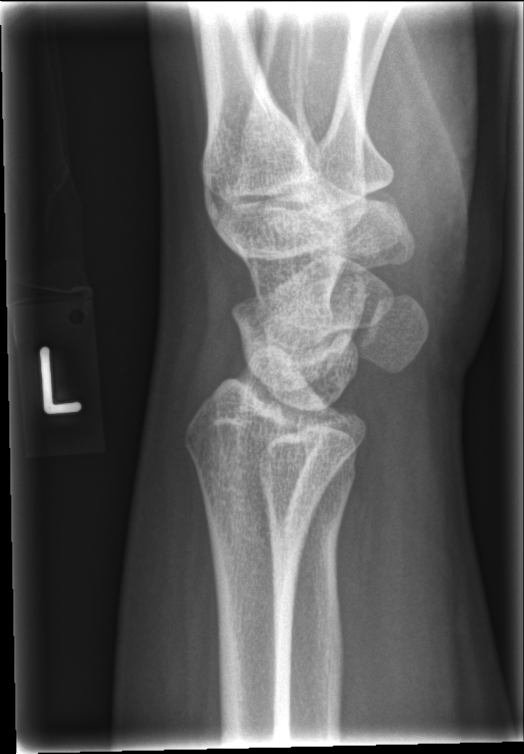
Lat projection; Lt pediatric wrist radiograph; acquired on Siemens.
  fracture: none labeled